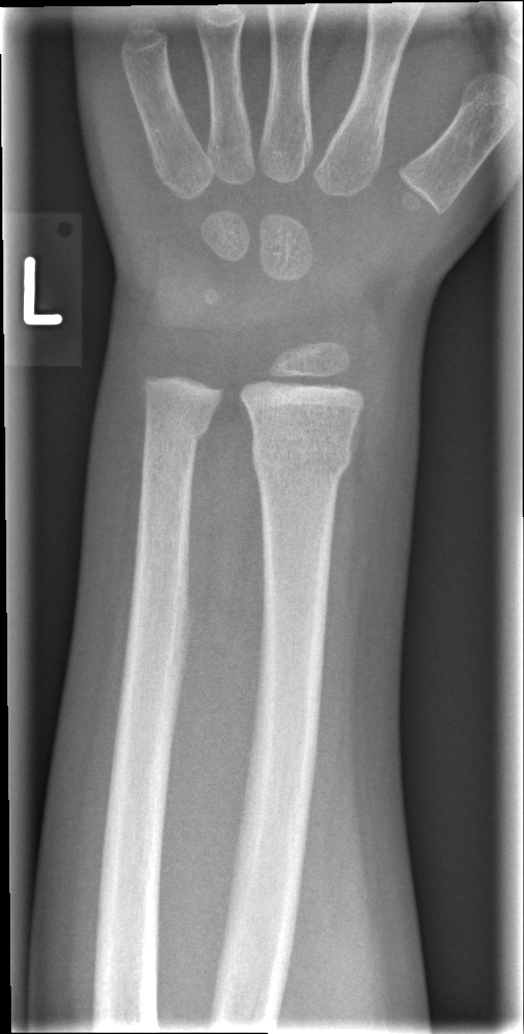
Left wrist XR, frontal projection, pediatric patient (male, age 4.2), index exam, acquired on Siemens
bone fracture: 2 @ (left=245, top=424, right=355, bottom=488); (left=138, top=407, right=214, bottom=456)